Lat projection · right wrist pediatric wrist radiograph · 14.8-year-old male · follow-up study · Siemens
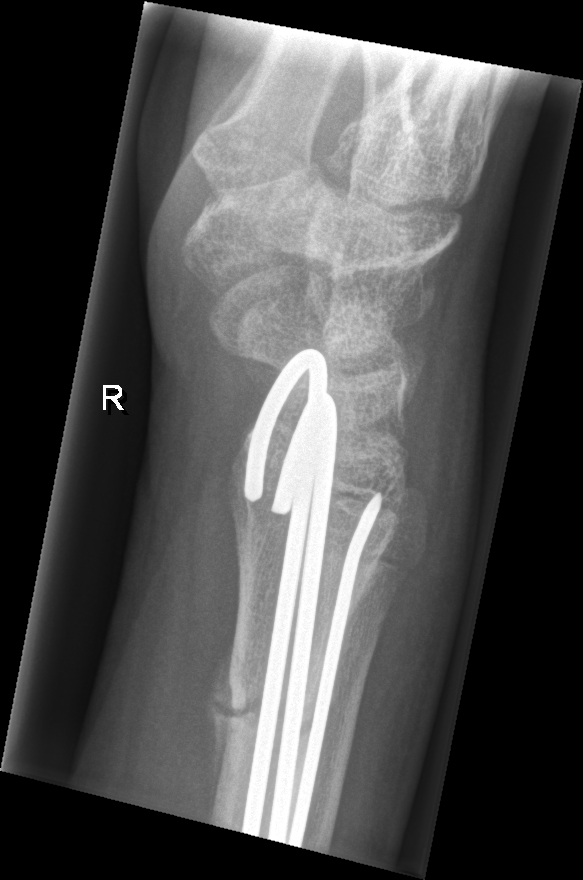

Hardware identified at [x1=239, y1=348, x2=381, y2=845]. Osteopenia. Fracture: [x1=211, y1=658, x2=326, y2=734]. Fracture classified AO/OTA 23r-M/3.1.